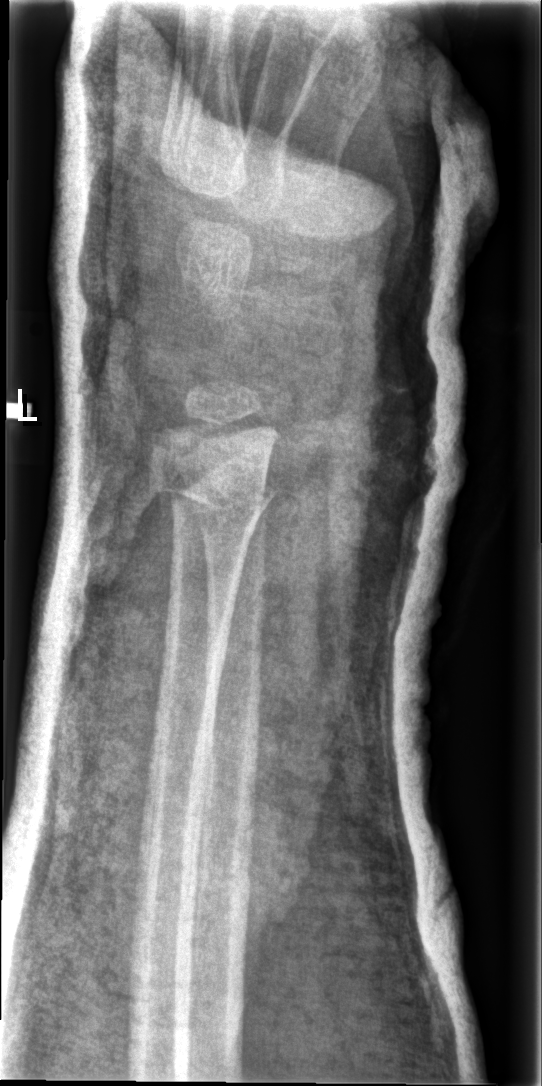
Lt wrist XR · lat · follow-up · in cast · 542 by 1086 pixels
bone fracture: <148,464>-<280,537>
AO classification: 23-M/3.1